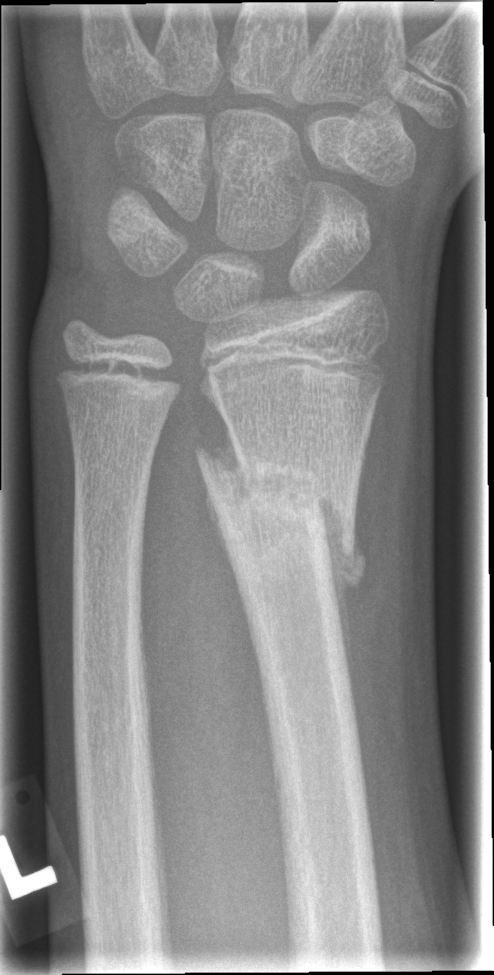
PA/AP projection; left wrist radiograph; pediatric patient (boy, age 10.8); Siemens; image width 71.1 mm
Boxes as x1,y1,x2,y2 (top-left / bottom-right, pixel units). One Fx at 194 443 364 596. Periosteal new bone identified at 320 497 366 721. AO/OTA classification: 23r-M/3.1.